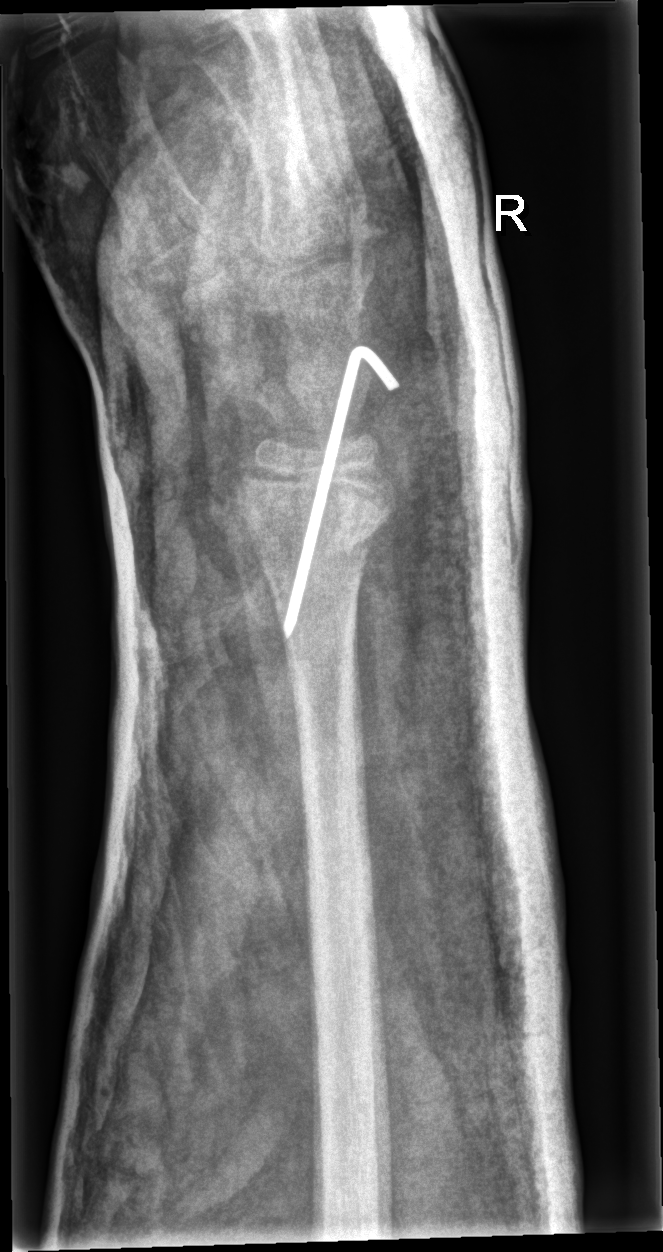
Right wrist radiograph, lat projection, cast in situ, 95.5 mm image width —
FINDINGS — Metal: 278 341 405 647. Fracture identified at 233 462 402 557. AO code 23r-E/2.1; 23u-E/7.